Left wrist X-ray | lateral view | presentation radiograph —

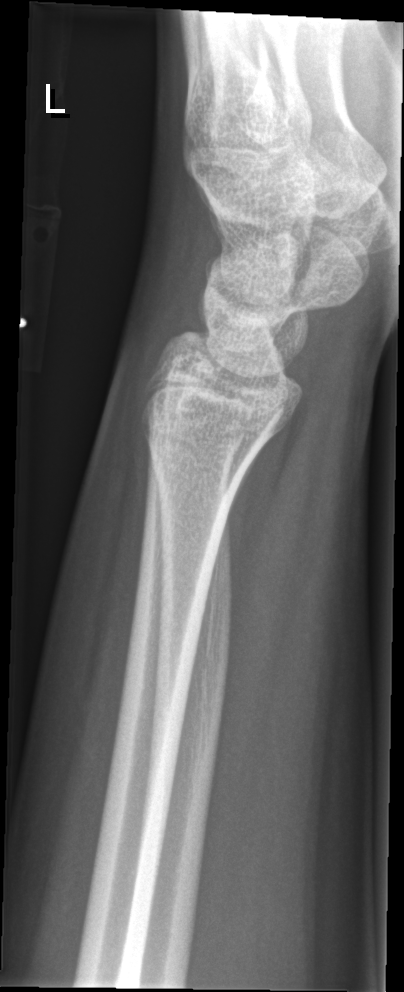

Fracture = none labeled